Lateral projection · left plain radiograph of the wrist · pediatric patient (boy, age 10.1) — 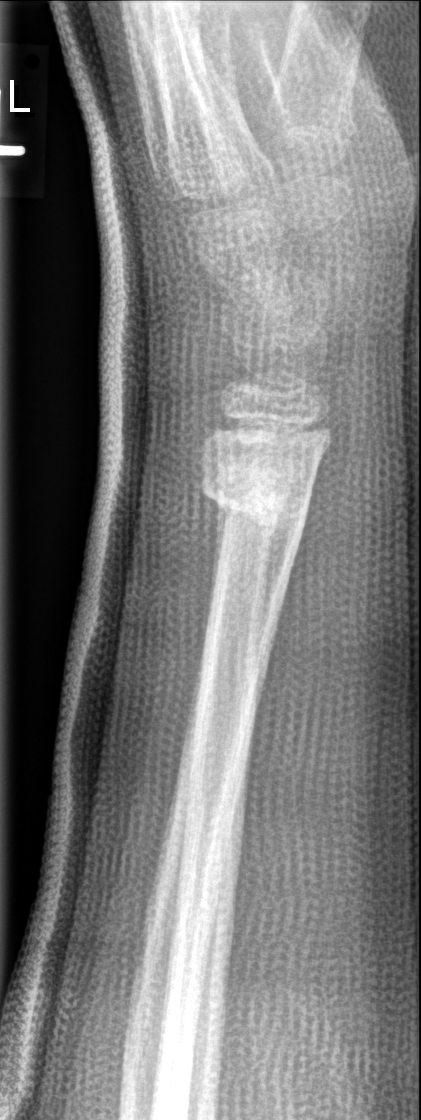 Bone fracture: [x1=197, y1=447, x2=314, y2=547].